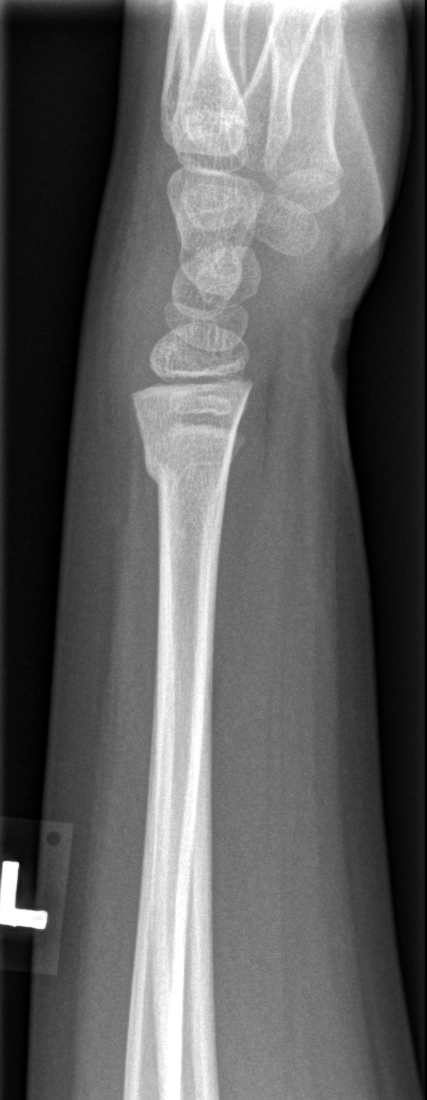
Left wrist plain radiograph of the wrist · lateral view · initial study:
  # coordinates are [x1, y1, x2, y2] in image pixels
  fracture: 1 @ [x1=139, y1=435, x2=235, y2=505]